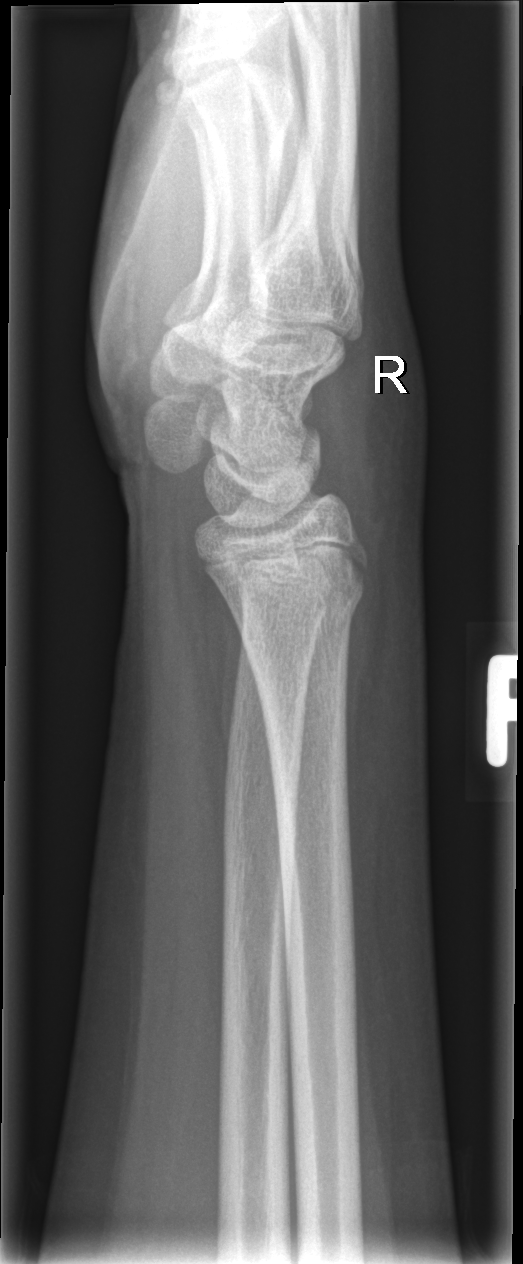

Right wrist plain radiograph of the wrist, lat view, pediatric patient (female, age 14.2) —
Bone fracture: (232, 570, 368, 668). Fracture classified AO/OTA 23r-M/2.1.